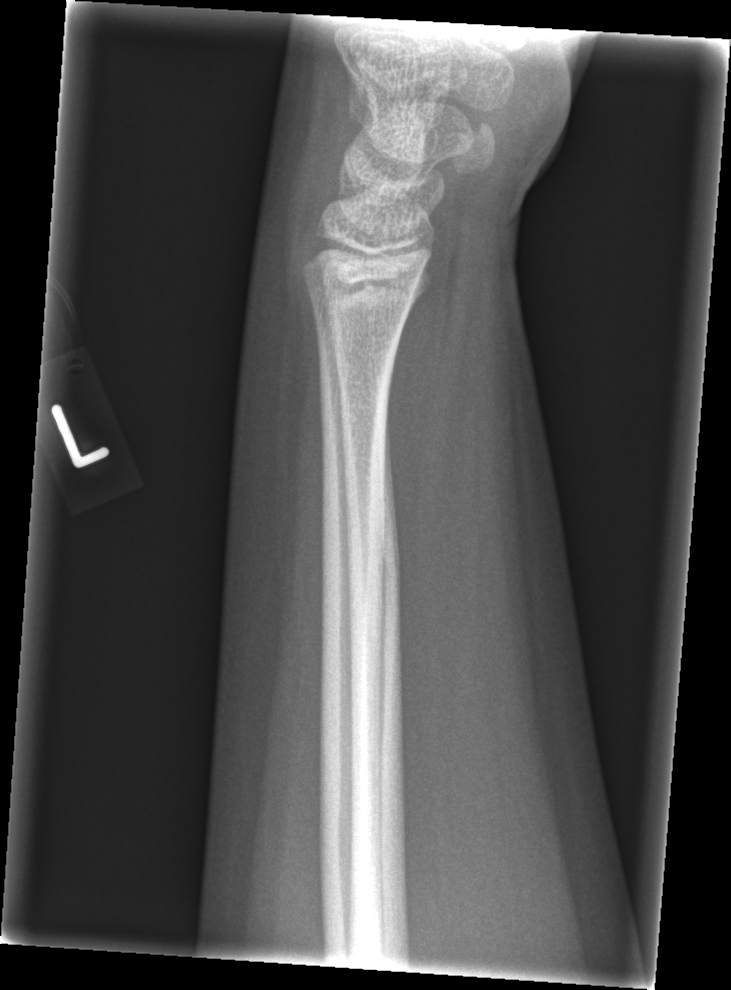 L wrist X-ray | lat | initial study | 731 x 990 px:
Fracture: none labeled.